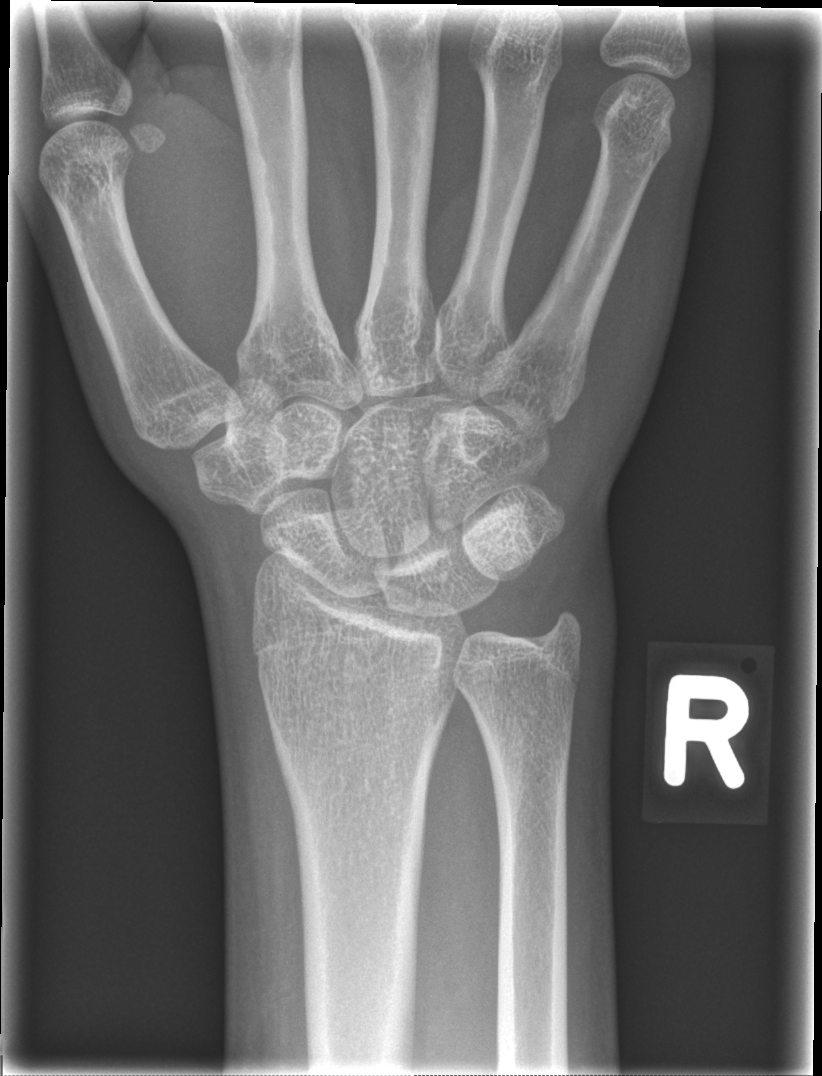 AP projection; R pediatric wrist radiograph; pediatric patient (female, age 16.3); presentation radiograph; 118.4 mm image width; image size 822x1076:
FINDINGS: No fracture bounding box.